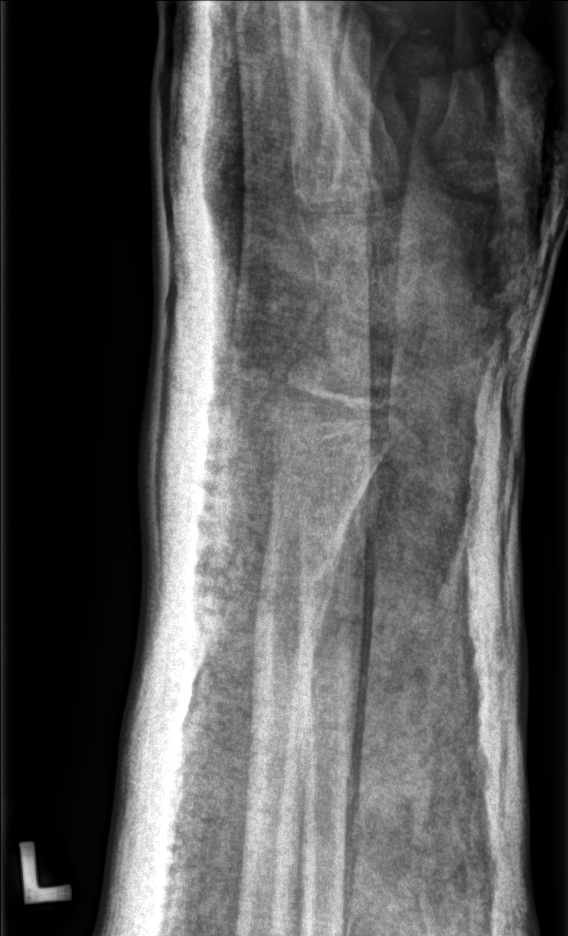

Lt wrist radiograph, lateral projection, pediatric patient (male, age 11.2), cast present
• Boxes as x1,y1,x2,y2 (top-left / bottom-right, pixel units).
• Fx: <250,541>-<342,638>.
• AO code 23r-M/3.1; 23u-M/2.1.